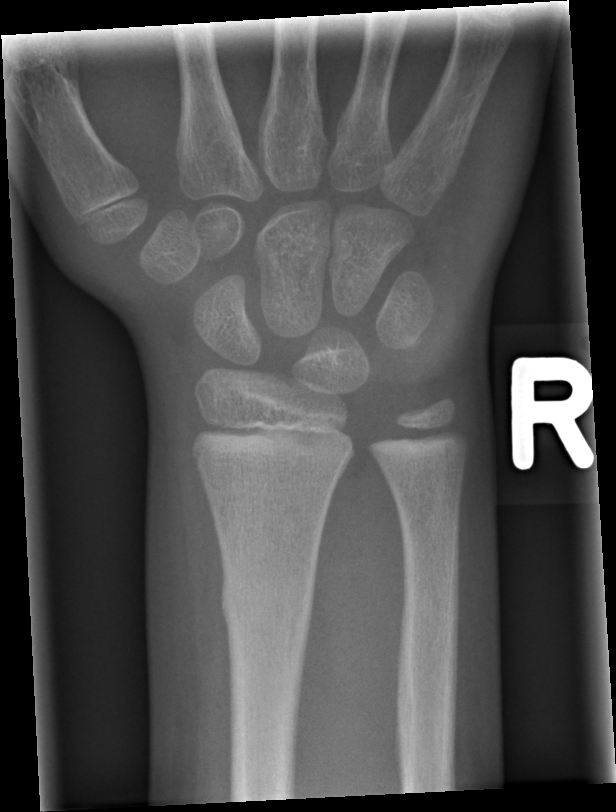
AP projection · right wrist plain radiograph of the wrist · pediatric patient (female, age 6.9) · presentation radiograph · image size 616x812.
(coordinates are [x1, y1, x2, y2] in image pixels)
Fx: 1 @ 218,565,318,644
AO classification: 23r-M/2.1